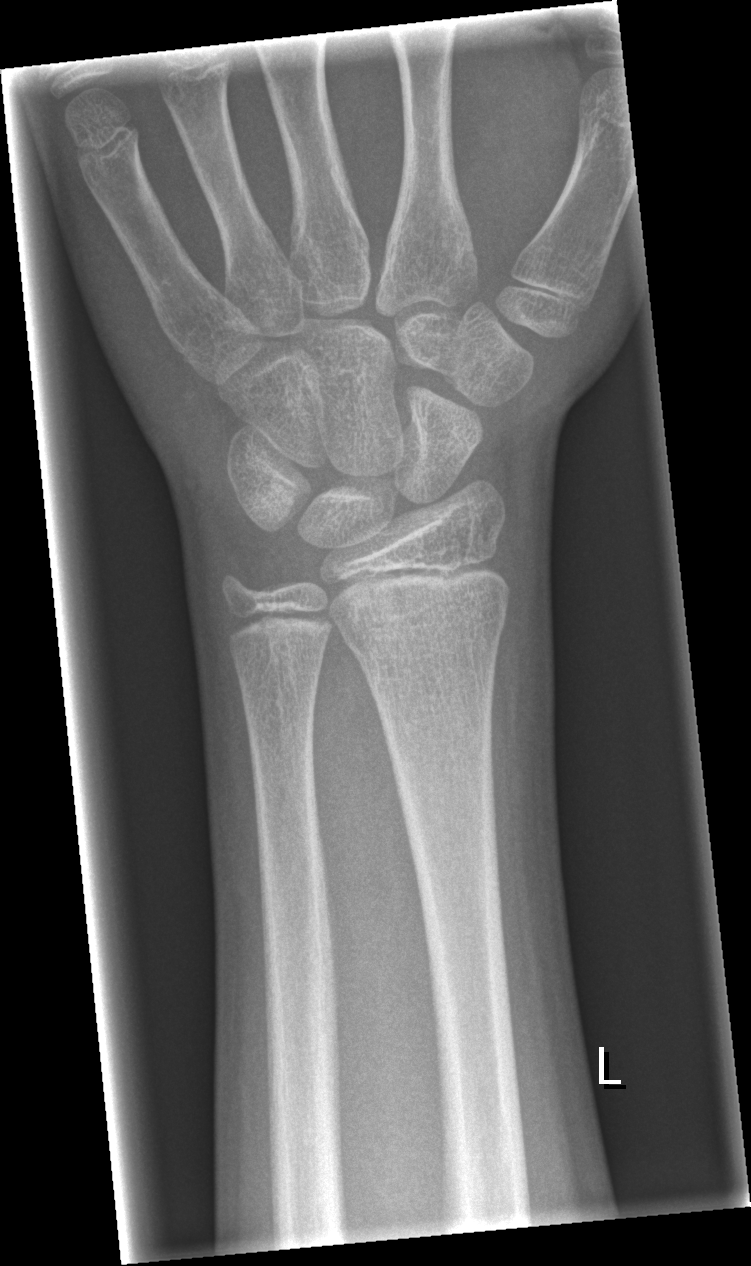 Frontal · L wrist radiograph · age 11 y, boy · acquired on Siemens:
{
  "ao": "23r-M/2.1",
  "fracture": "(left=340, top=604, right=512, bottom=666)"
}